Right wrist plain radiograph of the wrist; posteroanterior view; age 9.2 y, female; presentation radiograph; Siemens

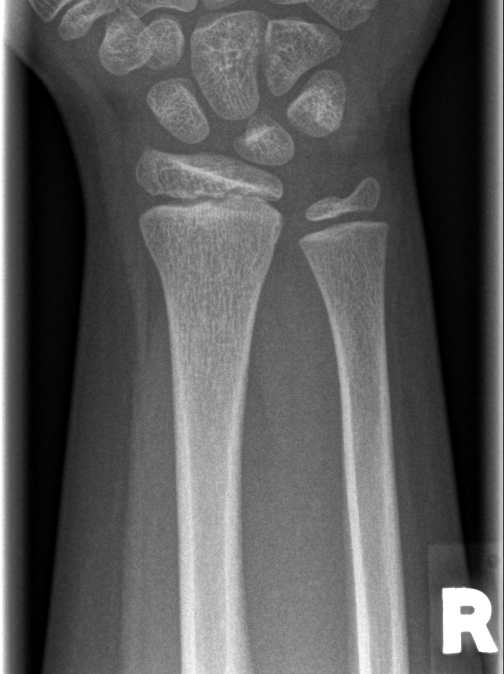
Pixel coordinates, top-left origin, xyxy. One Fx at 148 237 278 290.